PA projection · Lt wrist XR · follow-up study · cast in situ —
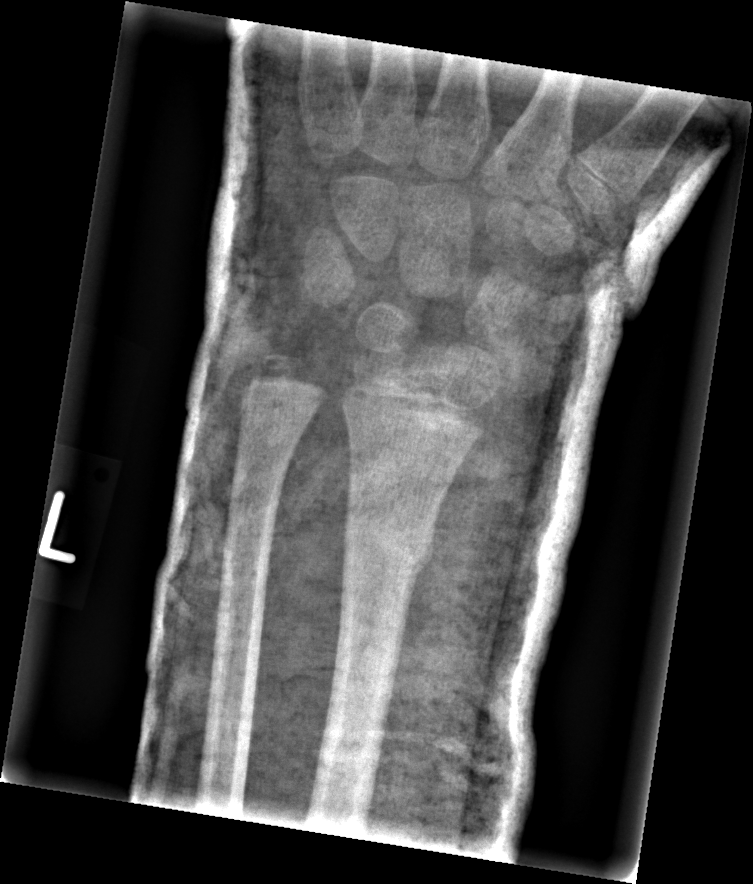
One Fx at [340, 510, 437, 577].
Fracture classified AO/OTA 23r-M/2.1.